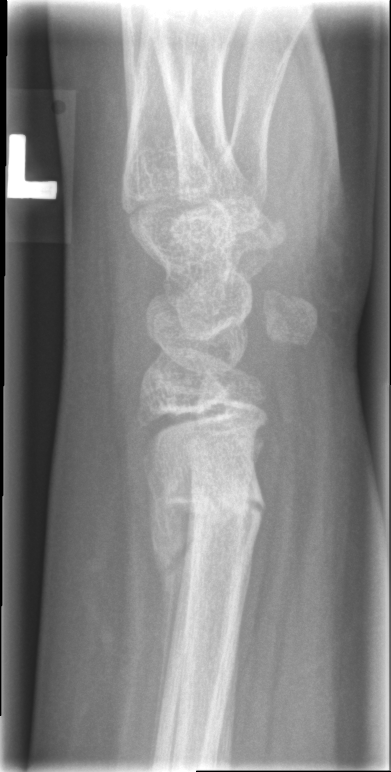

Lat projection | Lt wrist XR | pediatric patient (female, age 8.9) | 391 x 772 px —
(coordinates are [x1, y1, x2, y2] in image pixels)
Fx = <152,465>-<270,542>
Periosteal new bone = <141,451>-<192,769>